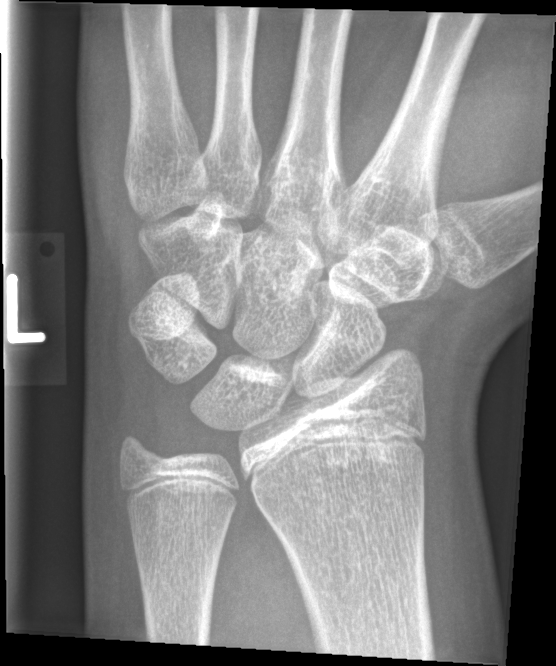
PA, left wrist XR, 14-year-old female, 80.1 mm image width —
FINDINGS — No fracture bounding box.